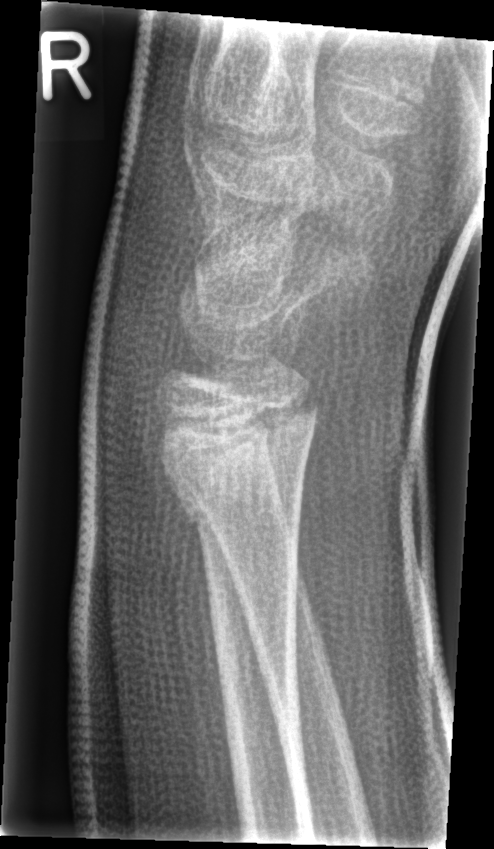 Lateral · wrist XR · pediatric patient (boy, age 13.3) · follow-up study · in cast —
• AO code 23r-E/2.1; 23u-E/7.
• One Fx at 157 420 321 525.